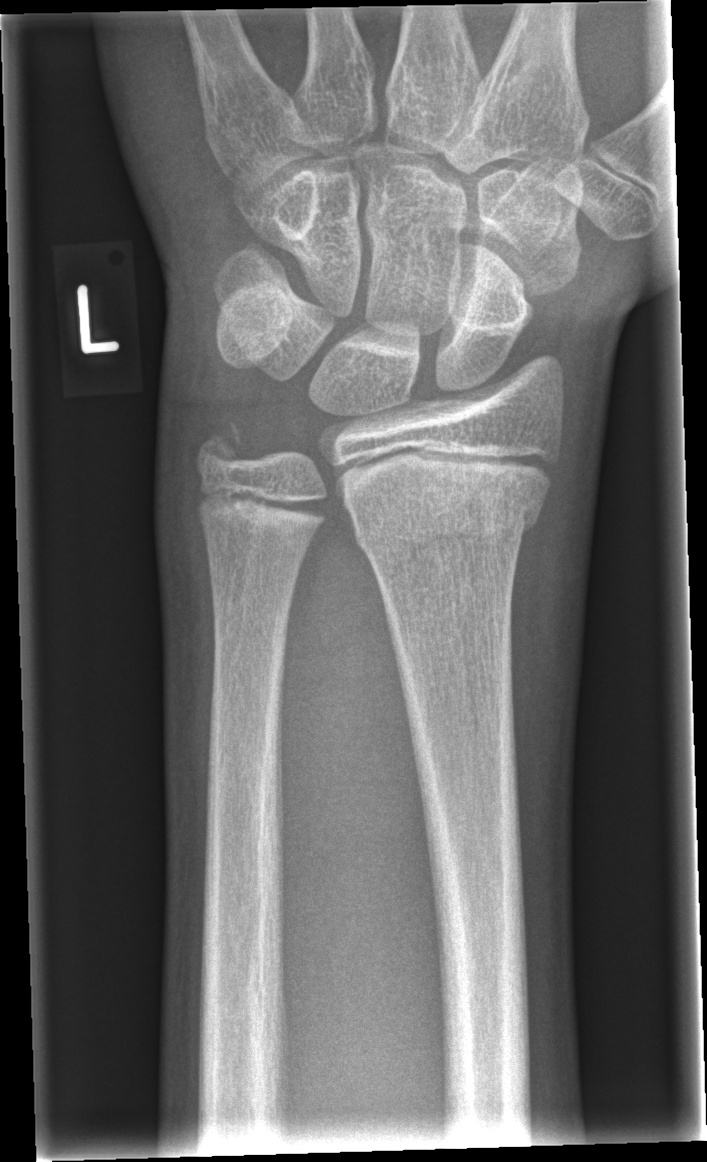
Lt wrist X-ray; PA/AP view.
Fx = 349 486 549 581
  192 408 254 479